AP view, left pediatric wrist radiograph — 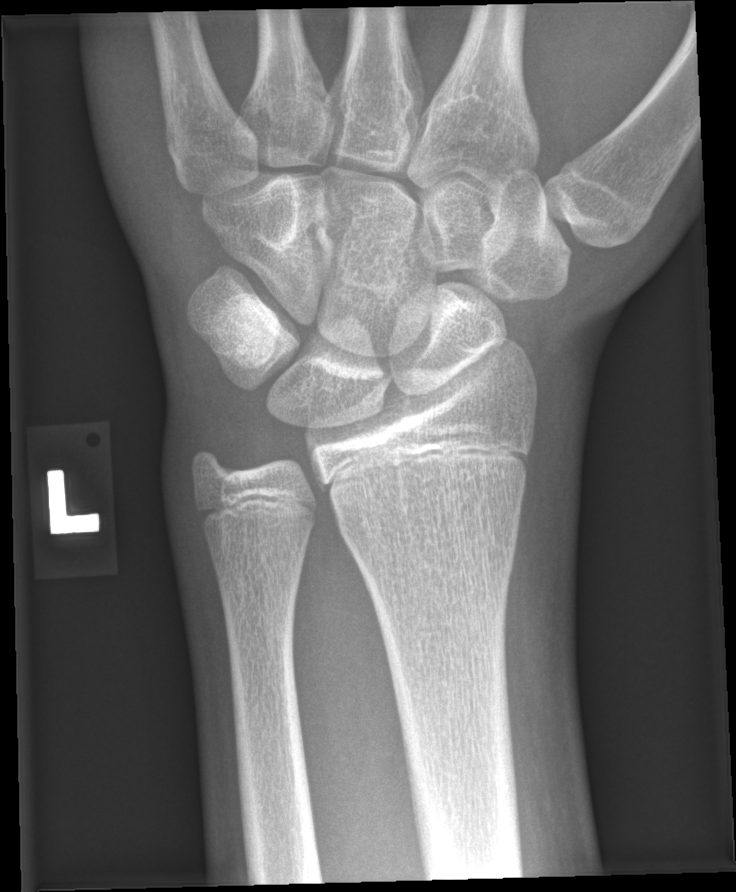

fracture = none labeled